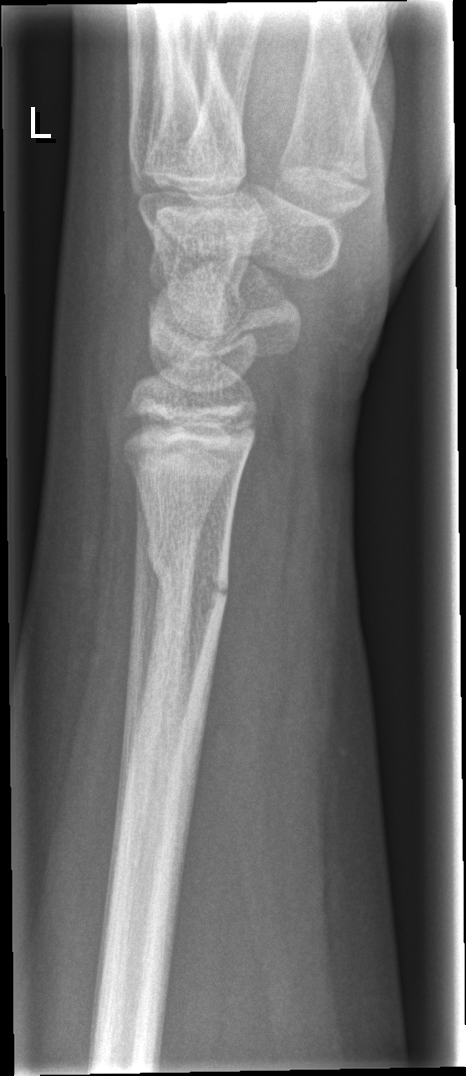

Left plain radiograph of the wrist, lat, presentation radiograph:
Bounding boxes in image-pixel xyxy. Fracture classified AO/OTA 23r-M/3.1; 23u-E/7. Fracture — (143, 536, 235, 609).